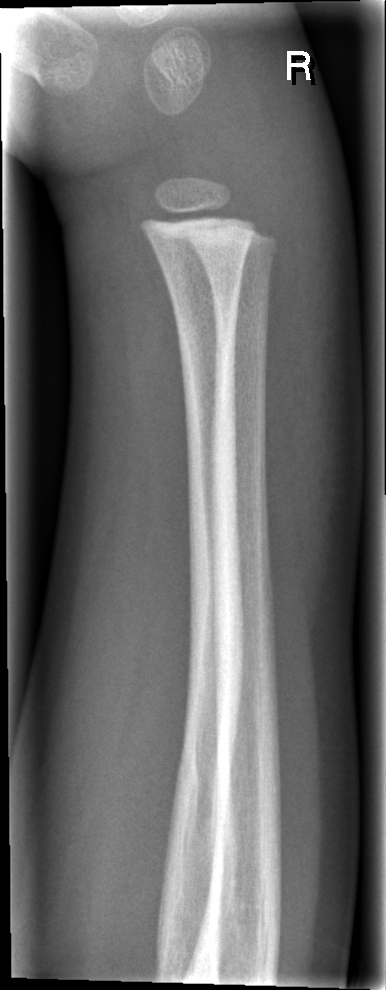

Right pediatric wrist radiograph, lat, 4.5-year-old male, initial study, image 55.6 mm wide, 386x990:
Fracture: none labeled.